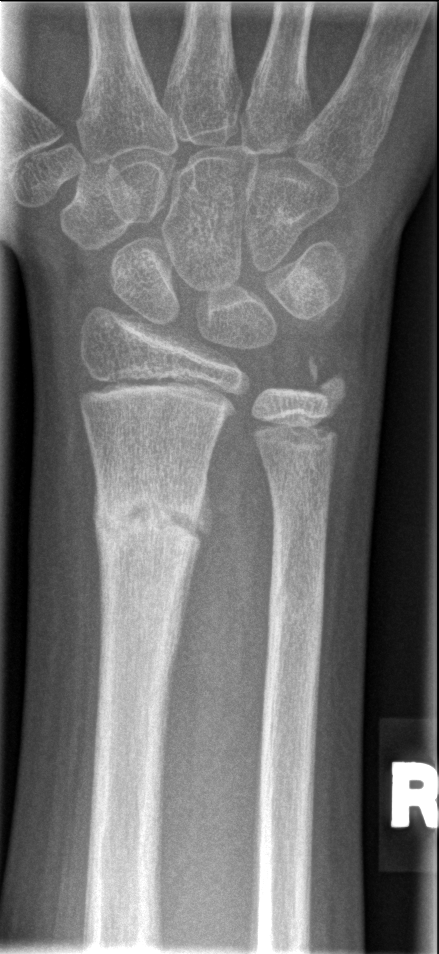
Right plain radiograph of the wrist; frontal view; image size 439x954
Periosteal reaction identified at 169 466 214 679.
Bone fracture identified at 90 477 210 573
  266 570 329 632
  302 354 351 413.